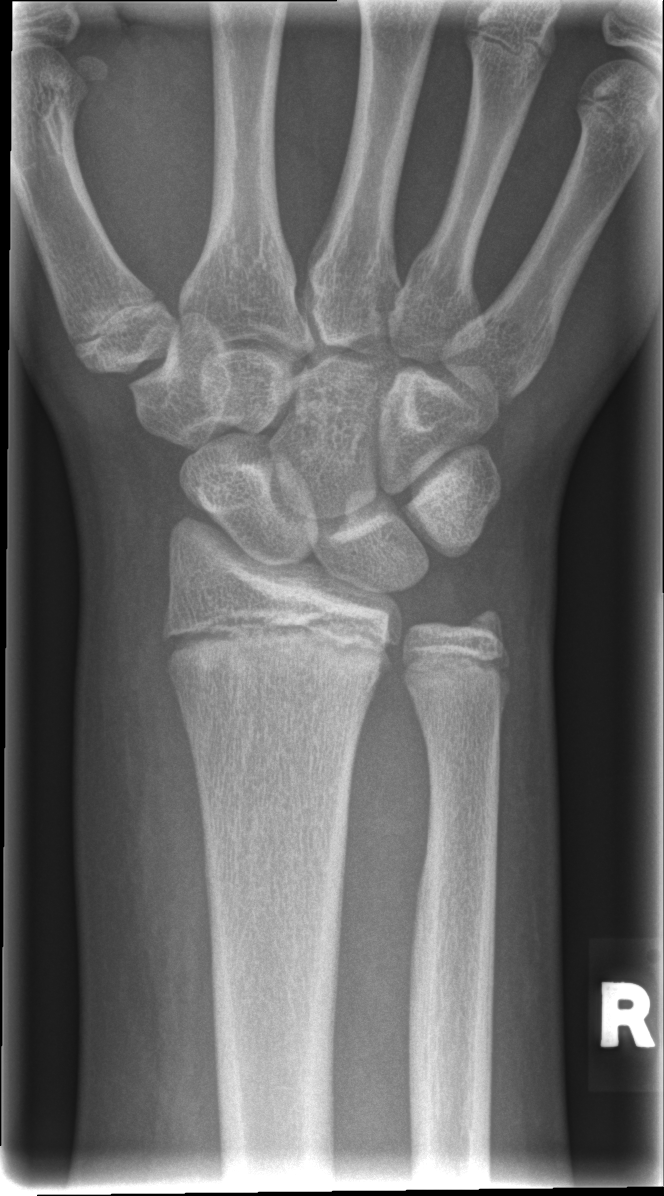
Right wrist radiograph, AP projection, 15.1-year-old male, 664 by 1196 pixels.
Findings: One soft-tissue swelling at bbox(77, 488, 217, 1010). Fx: none.